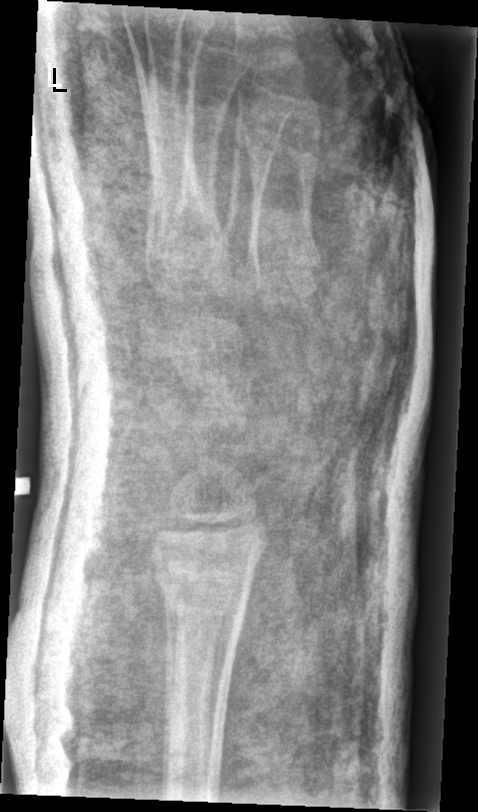 Lat projection, left wrist XR, 6.8y M, detector: Siemens, 478x812 —
{"_coords": "pixel coordinates, top-left origin, xyxy", "ao": "23r-M/2.1", "fracture": "(150, 550, 256, 628)"}